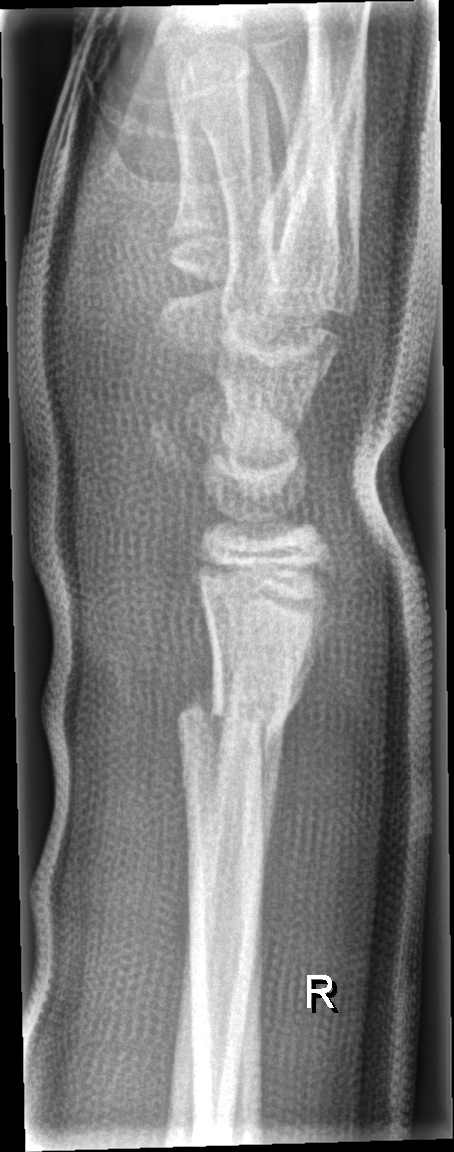

Right wrist XR · lat view · subsequent exam · imaged through cast · 65.4 mm image width · 454 x 1152 px —
fracture: 1 @ [170, 672, 307, 810]